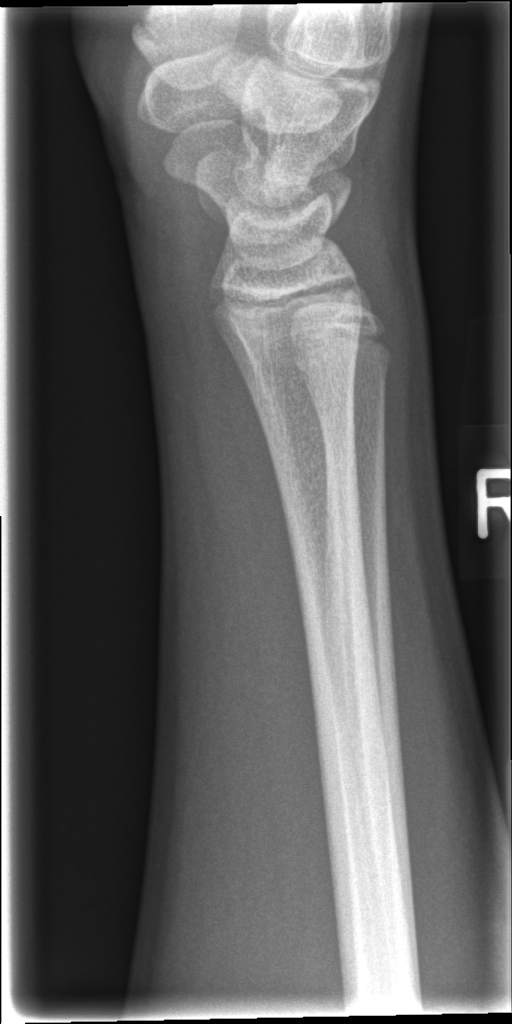
Lateral · R wrist X-ray
No fracture bounding box.